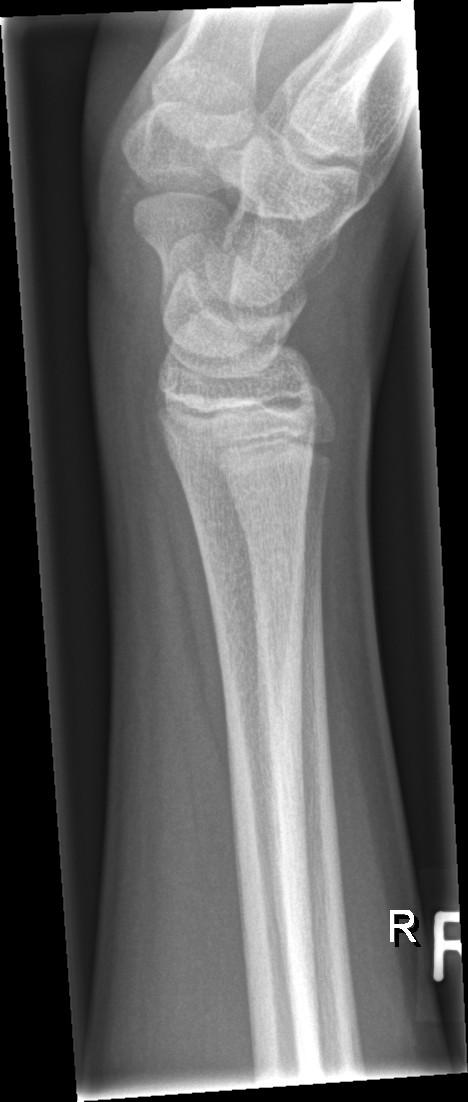 Lat view | right wrist plain film | 468 x 1102 px.
FINDINGS — No fracture bounding box.